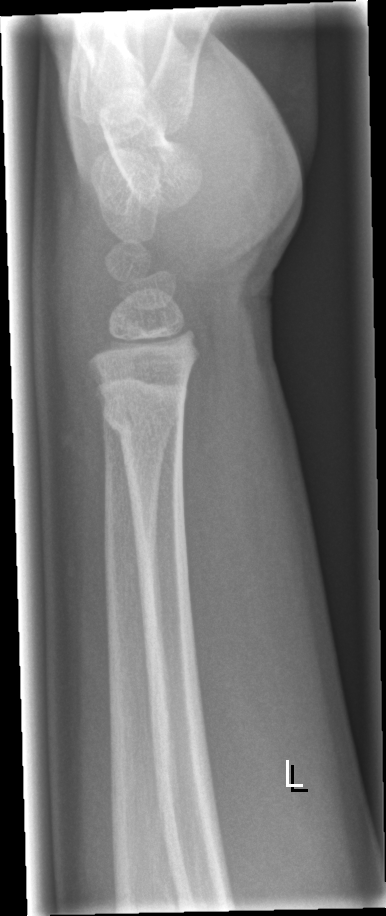

Left wrist plain radiograph of the wrist | lat view | boy, 5.6 yo | presentation radiograph
{"fracture": "(97, 388, 187, 449)"}